Lt plain radiograph of the wrist, AP, 13.6-year-old male, in cast.
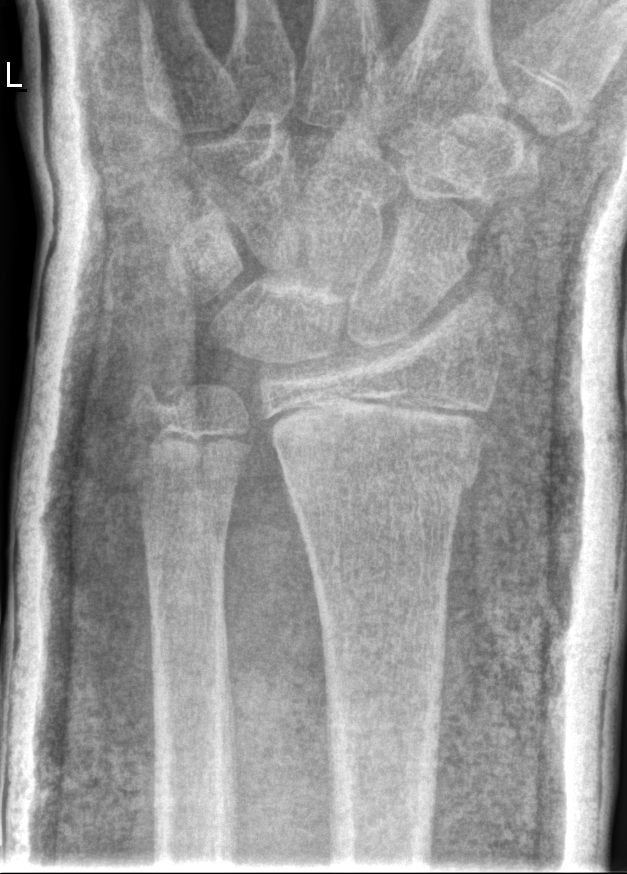
{
  "_coords": "boxes as x1,y1,x2,y2 (top-left / bottom-right, pixel units)",
  "fracture": "1 @ [x1=269, y1=414, x2=487, y2=512]",
  "ao": "23r-M/3.1"
}